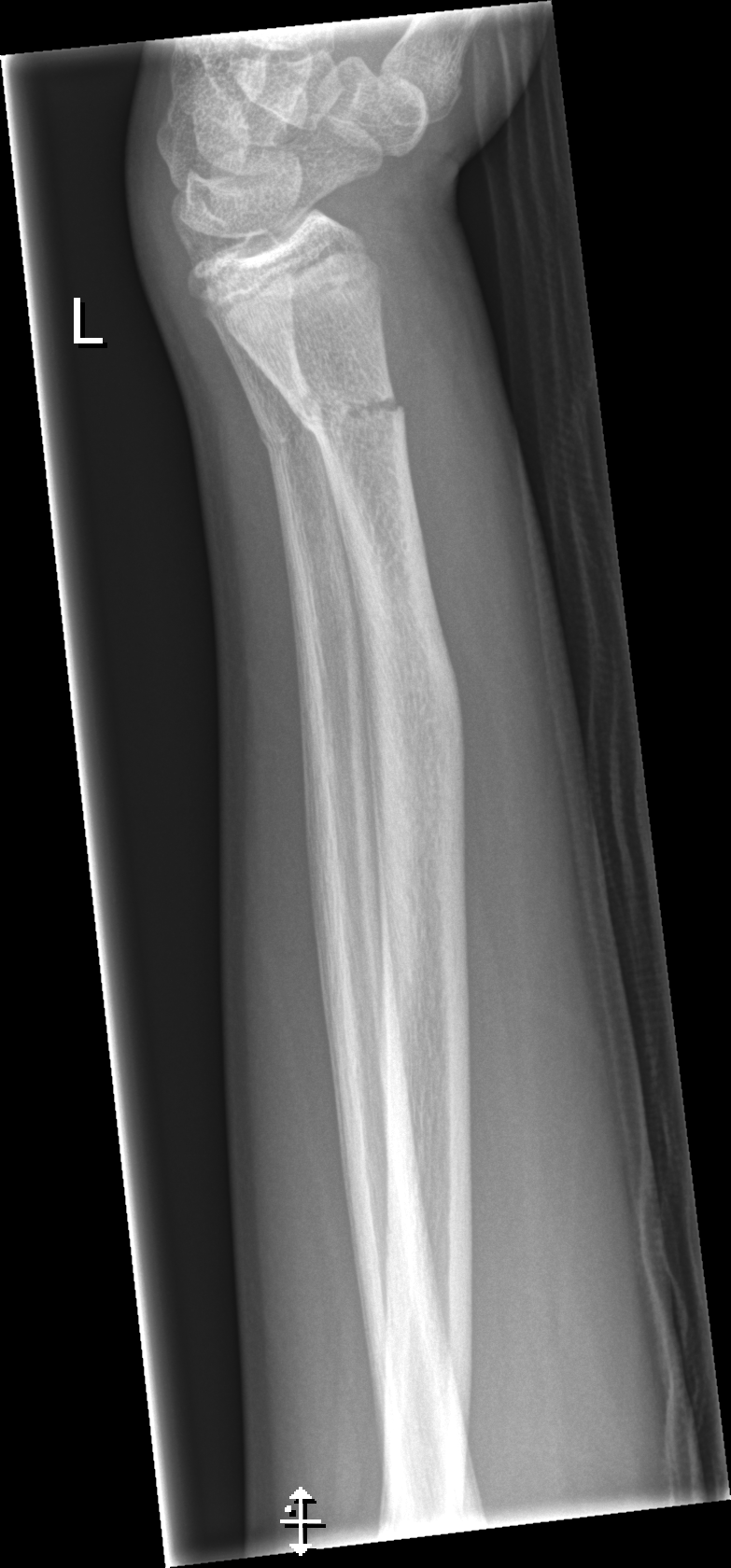
Lt pediatric wrist radiograph · lateral view
Boxes as x1,y1,x2,y2 (top-left / bottom-right, pixel units). Fx identified at (343, 511, 471, 825); (288, 373, 411, 445); (252, 382, 332, 462). AO code 23-M/3.1; 23u-E/7.